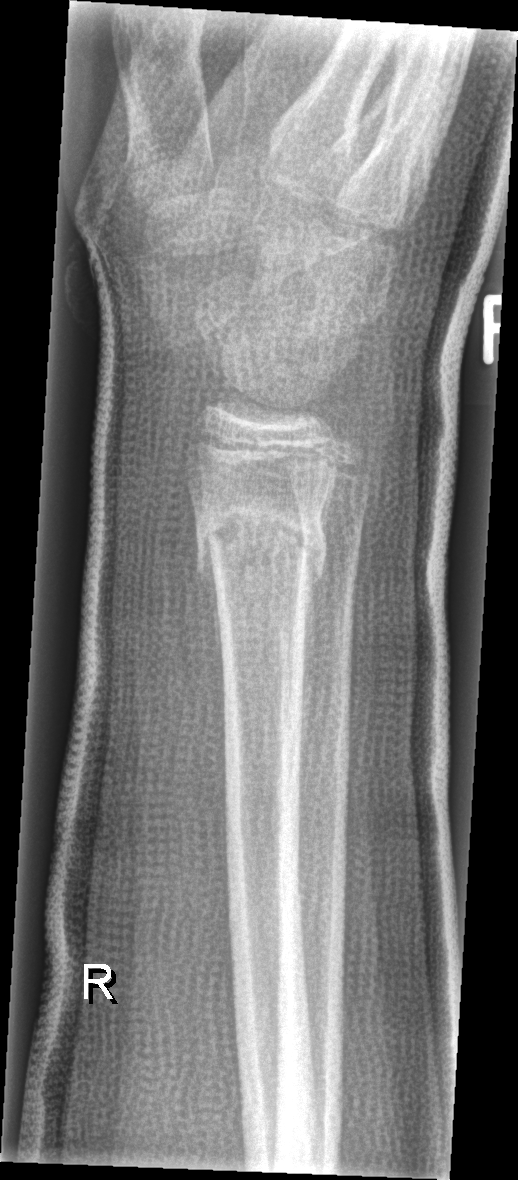
Rt wrist plain film · lat · male, 11.9 yo · cast in situ —
AO classification: 23r-M/3.1; 23u-E/7
Fracture: (190, 498, 330, 593)